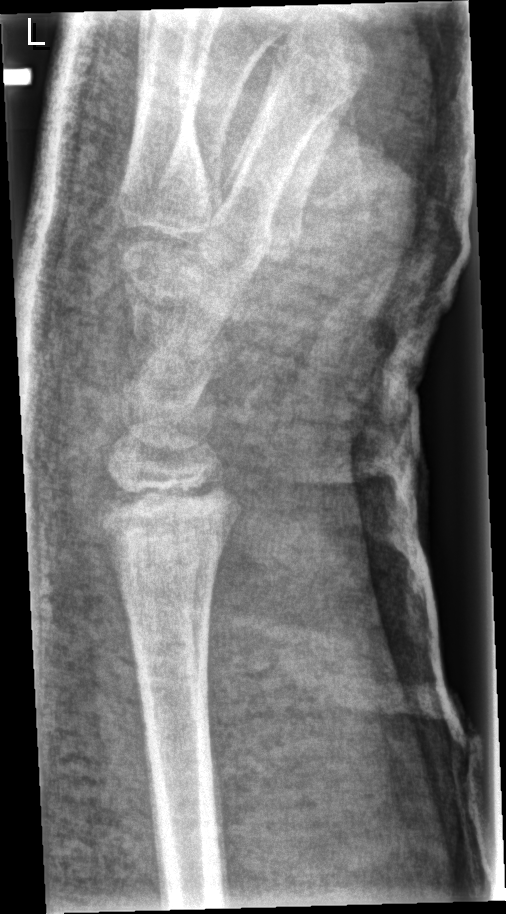 L wrist plain film · lat projection · imaged through cast:
FINDINGS: Fracture classified AO/OTA 23r-E/2.1. Fx present but not clearly seen in this view.